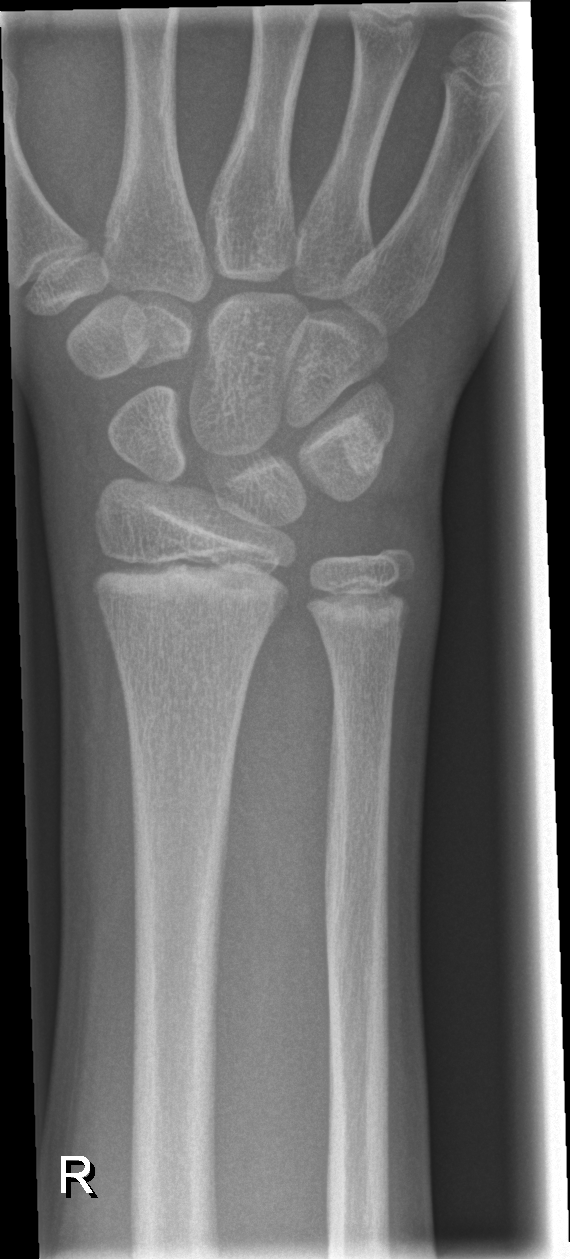
Rt pediatric wrist radiograph, PA/AP view.
Bone fracture: present but not clearly seen in this view
AO classification: 23r-E/2.1